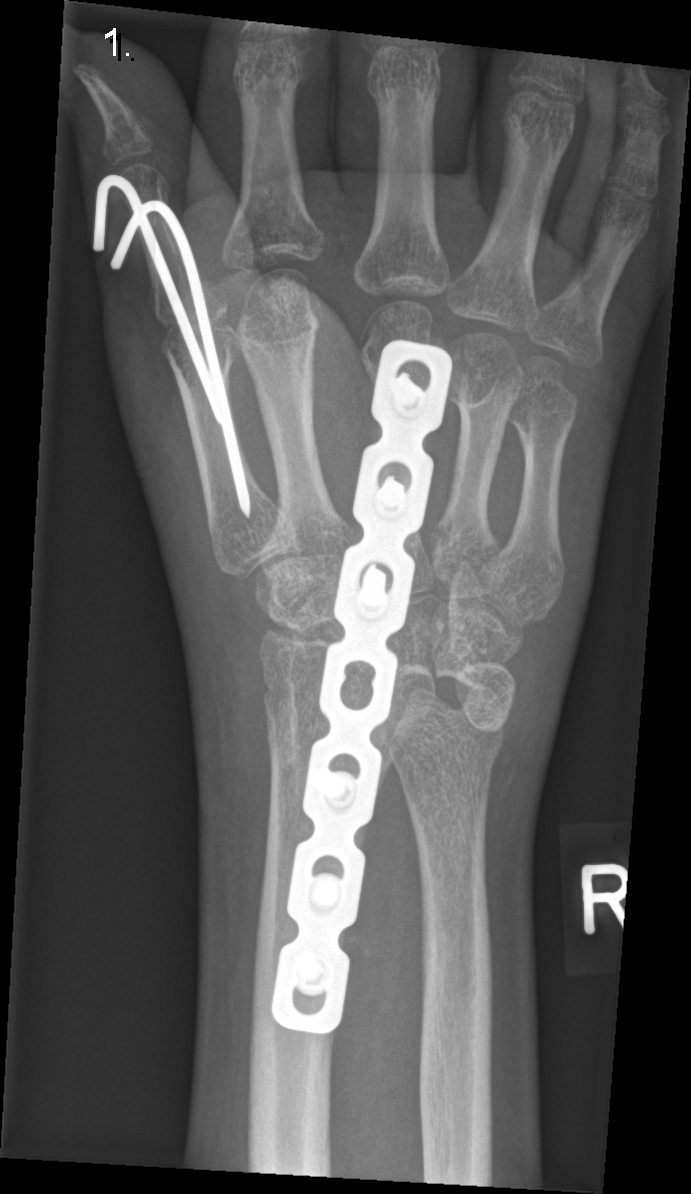
Rt wrist XR; AP view; male, 18.6 yo; follow-up study.
No fracture annotation. Hardware — 267,336,449,1036
  88,168,253,520.